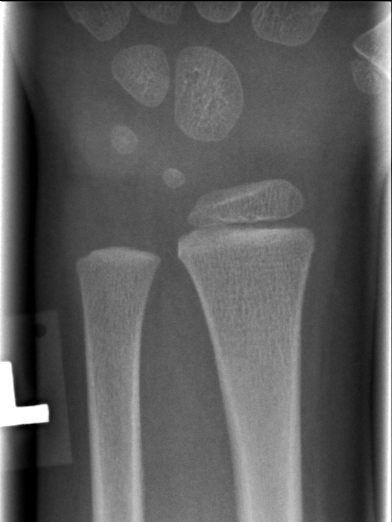 L pediatric wrist radiograph | PA/AP projection | detector: Siemens:
fracture: none labeled